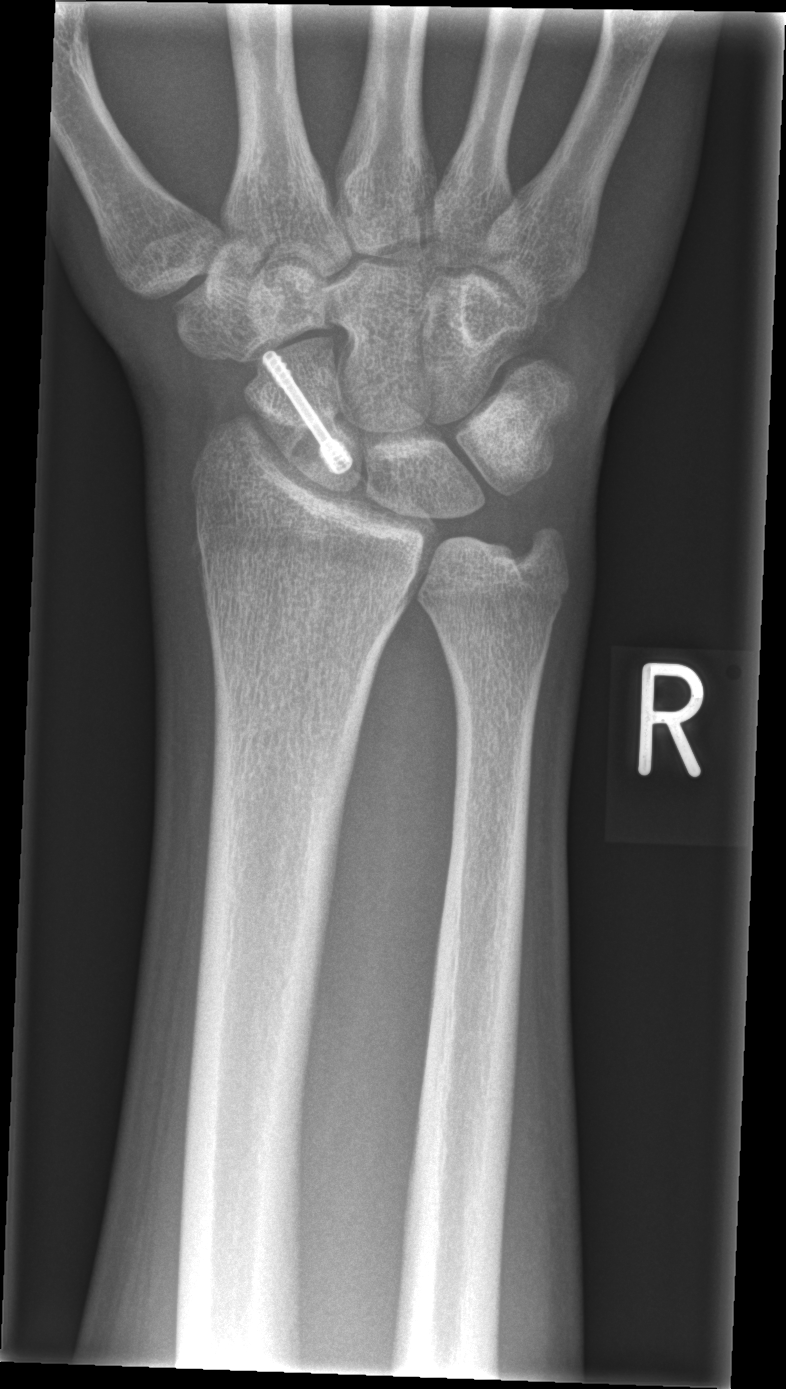

Right wrist XR | PA | age 17.8 y, boy | image width 113.2 mm.
FINDINGS — (pixel coordinates, top-left origin, xyxy) Metal — bbox(263, 349, 354, 473). AO/OTA classification: 72B(b). Bone fracture — bbox(278, 392, 344, 467).